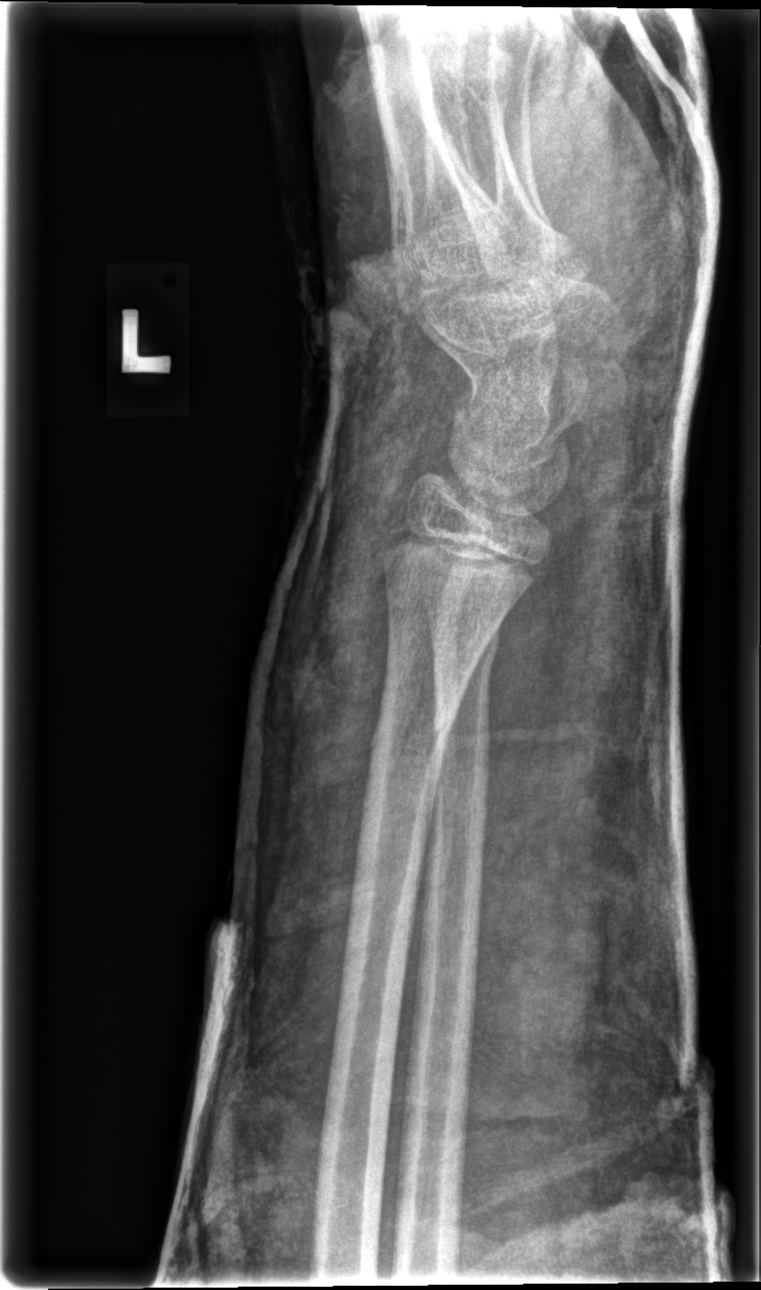 L pediatric wrist radiograph, lat view, pediatric patient (boy, age 13.7), detector: Siemens
Pixel coordinates, top-left origin, xyxy.
Fracture identified at 358 688 465 796
  428 609 505 693.
Fracture classified AO/OTA 23-M/2.1.